Left wrist X-ray, frontal, pediatric patient (girl, age 12.4), cast in situ: 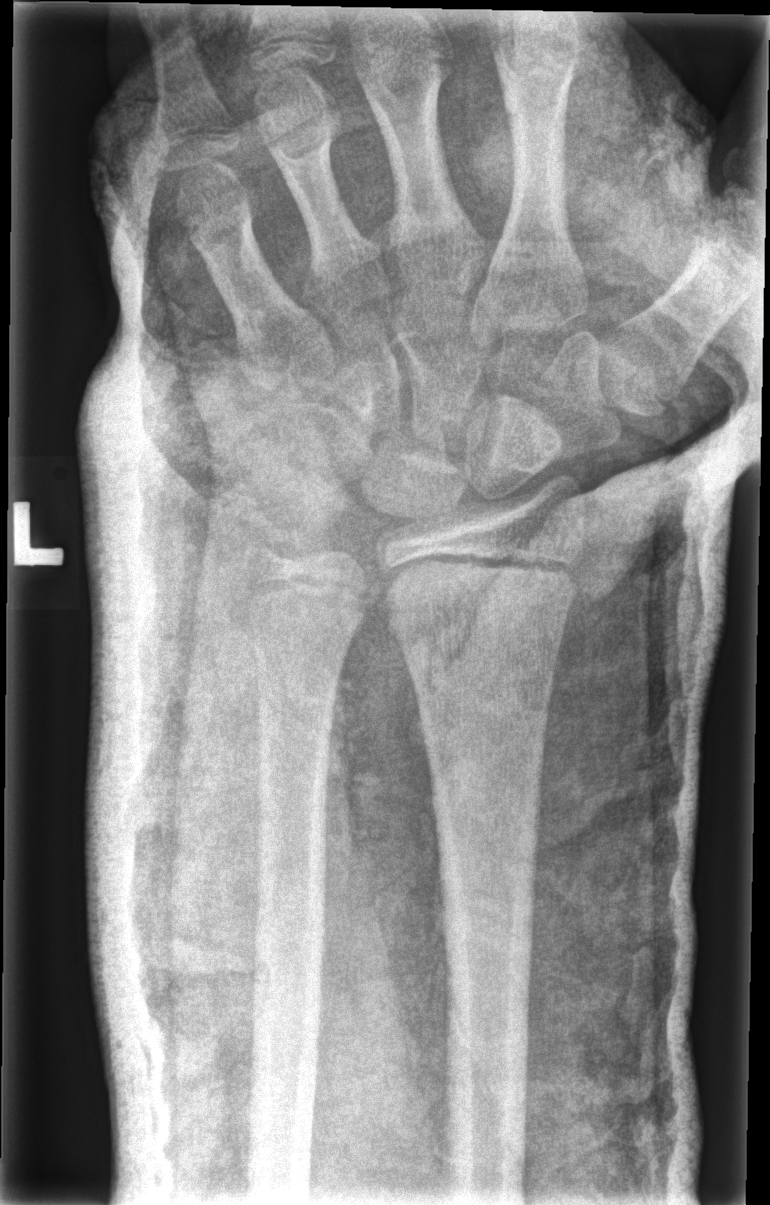

- Fracture present but not clearly seen in this view.